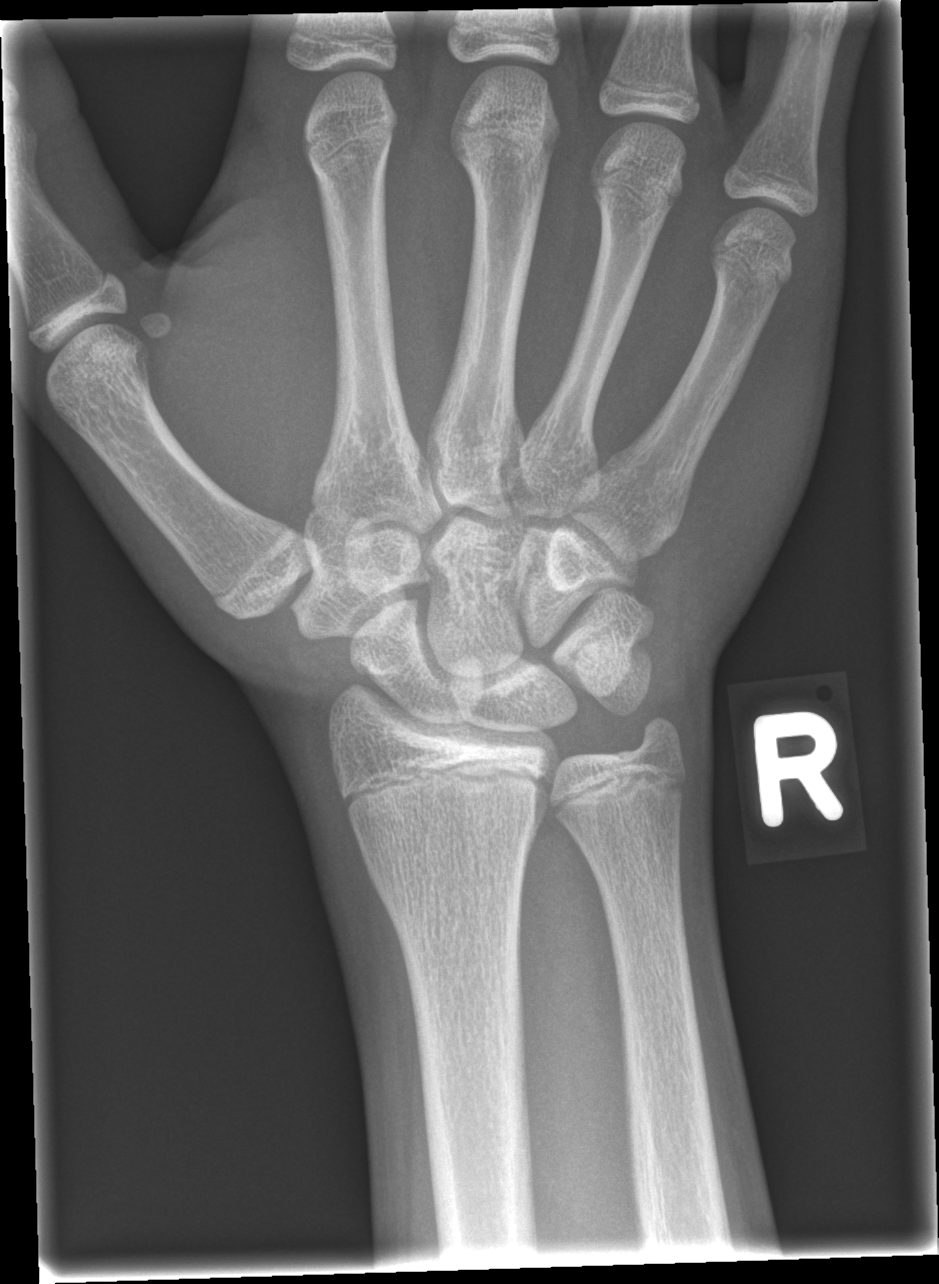 Right wrist XR; AP; pediatric patient (male, age 15.8); acquired on Siemens; 939x1284
* Fx: none.